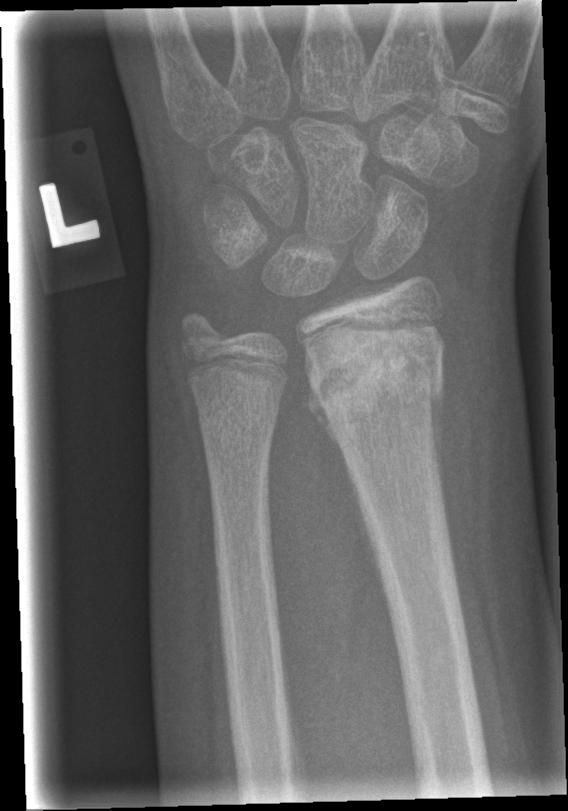
Lt wrist radiograph; frontal projection
periostealreaction: [x1=304, y1=346, x2=344, y2=456], [x1=427, y1=342, x2=449, y2=521]
fracture: [x1=305, y1=322, x2=448, y2=432], [x1=172, y1=305, x2=236, y2=368]
ao: 23r-M/3.1; 23u-M/2.1; 23u-E/7